Right wrist radiograph, lat, follow-up, 69.6 mm image width
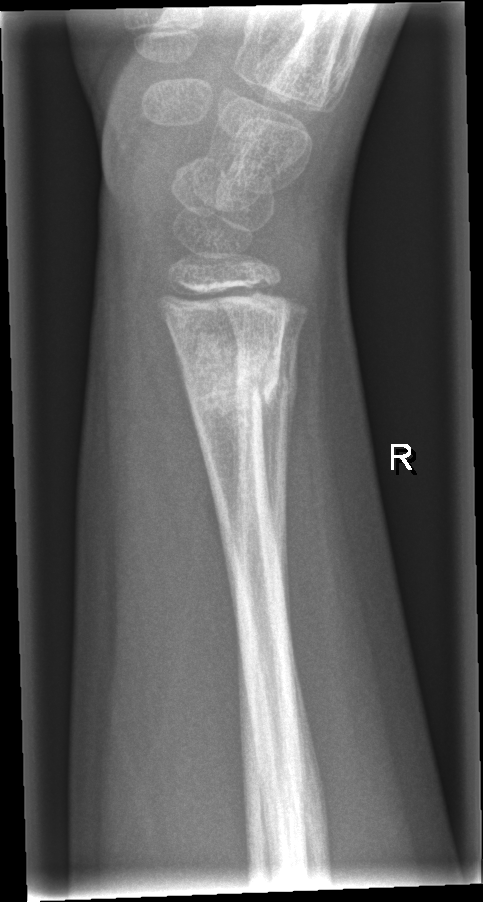
AO/OTA classification: 23-M/2.1. Fx — 179,344,284,418 | 234,358,302,409. Decreased bone density (osteopenia).